Frontal; left wrist X-ray; pediatric patient (girl, age 8.1); Siemens.

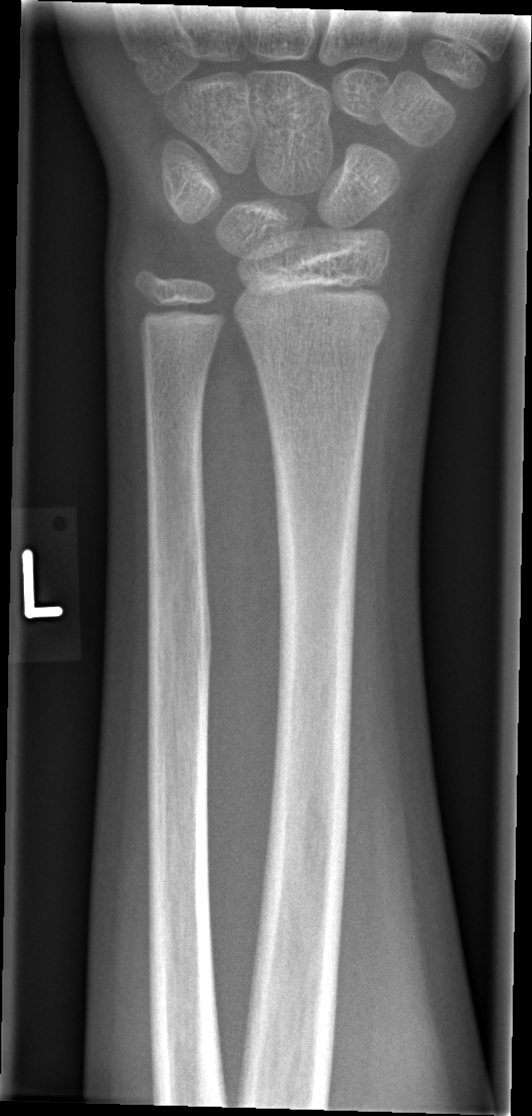
- Bone fracture — [243, 319, 389, 374].
- AO code 23r-M/2.1.